Lateral view; R wrist XR; 14.2y F
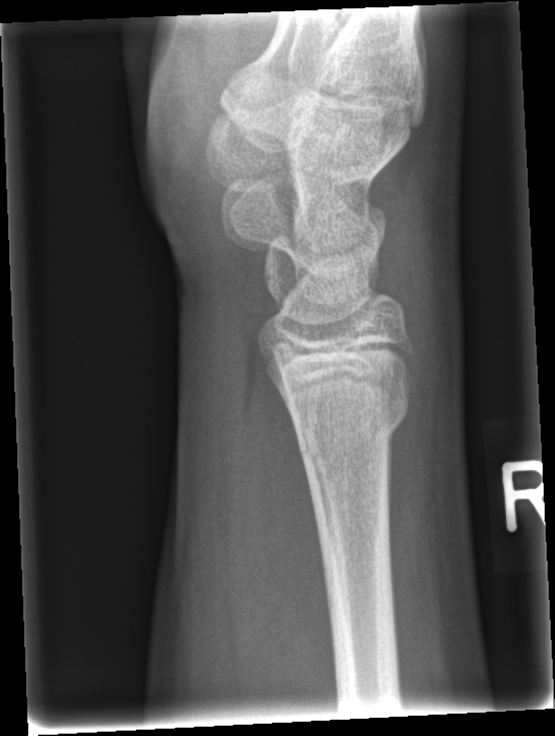
{"_coords": "boxes as x1,y1,x2,y2 (top-left / bottom-right, pixel units)", "ao": "23r-M/2.1", "pronatorsign": "bbox(247, 367, 340, 697)", "fracture": "1 @ bbox(296, 386, 411, 464)"}